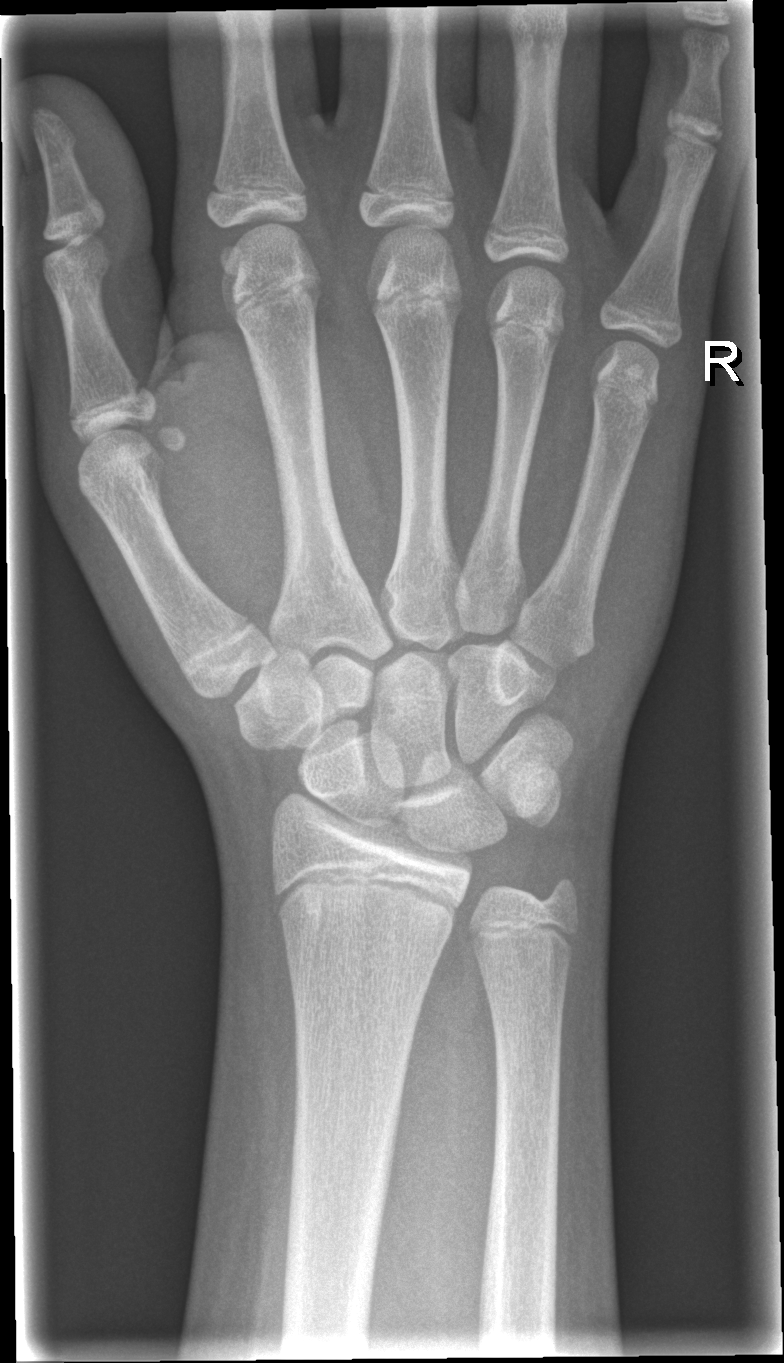
R plain radiograph of the wrist | PA/AP projection —
No fracture annotation.